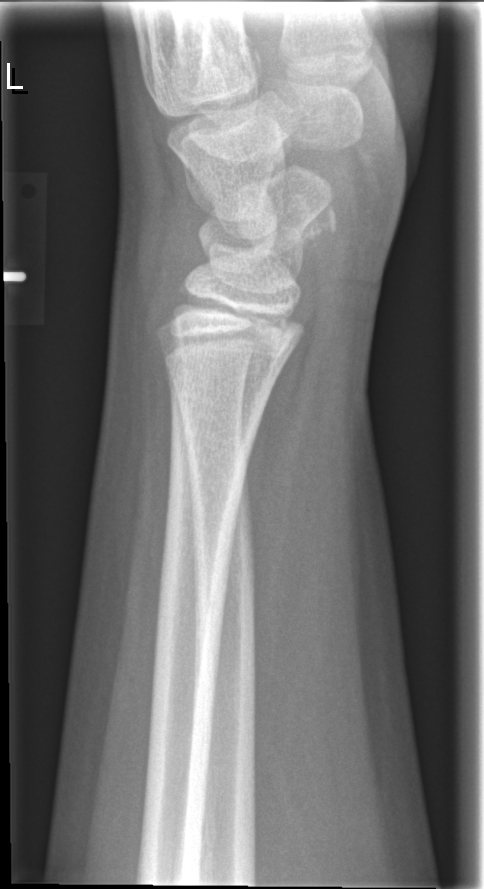
Lat projection | left wrist radiograph | 484x889 —
No fracture bounding box.